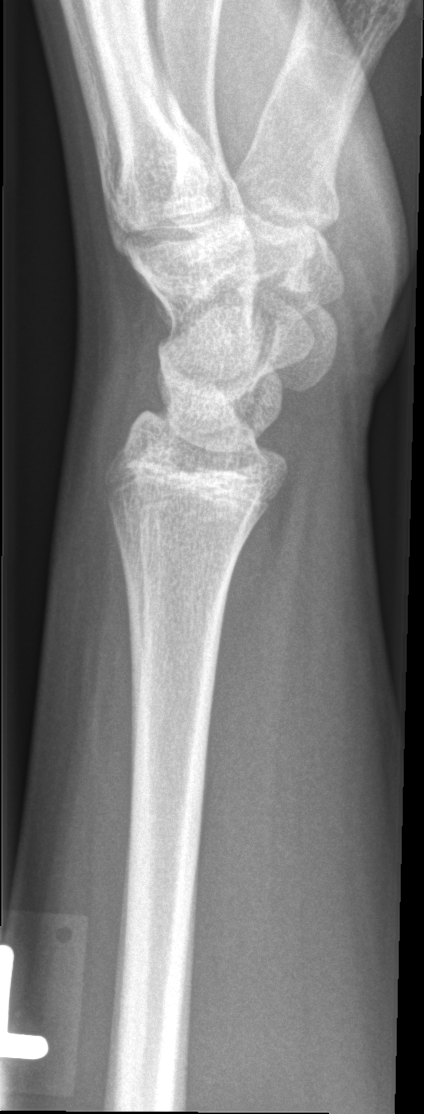

L wrist X-ray | lat view | initial study:
Fracture: none labeled.